Lateral view, Lt pediatric wrist radiograph, boy, 14.6 yo, follow-up study, detector: Siemens, 370 x 970 px:
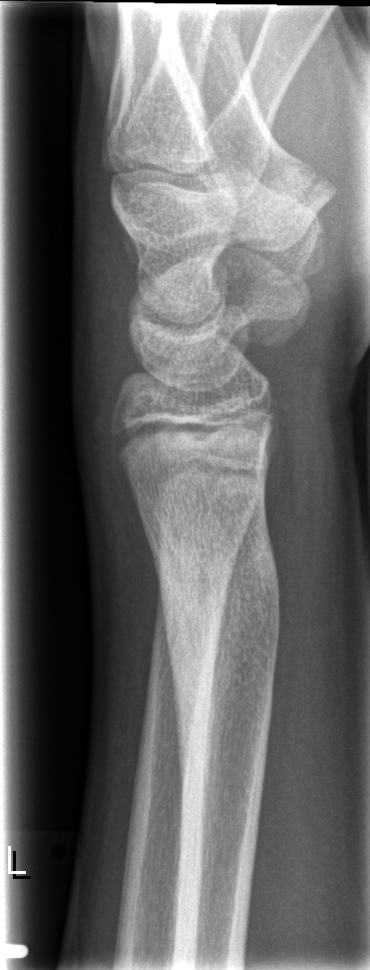 Findings: (bounding boxes in image-pixel xyxy) Fracture classified AO/OTA 23r-M/3.1; 23u-M/2.1; 23u-E/7. Fracture — [x1=146, y1=511, x2=290, y2=745]. Osteopenia.